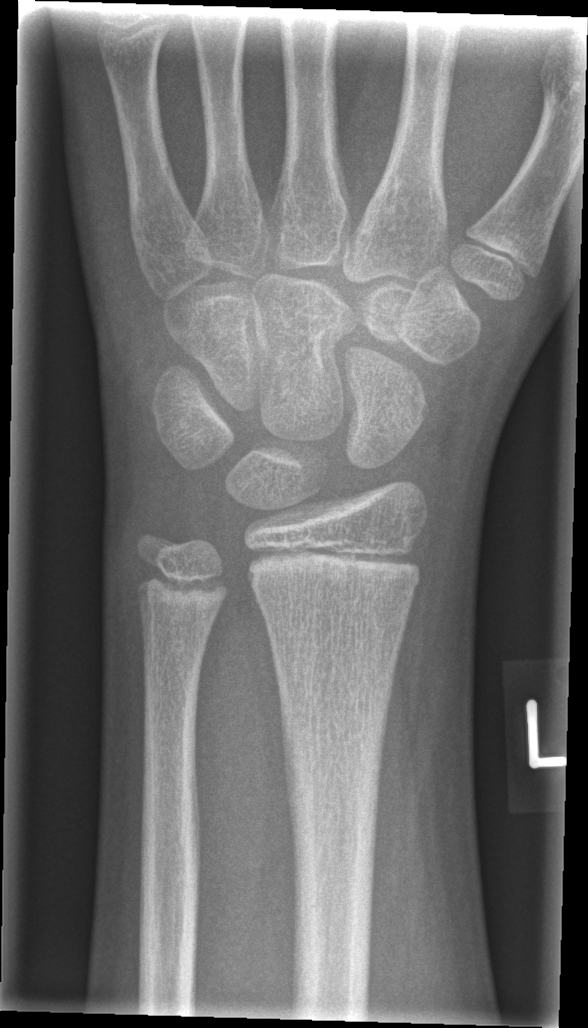

L plain radiograph of the wrist, AP, image size 588x1028.
No fracture annotation.